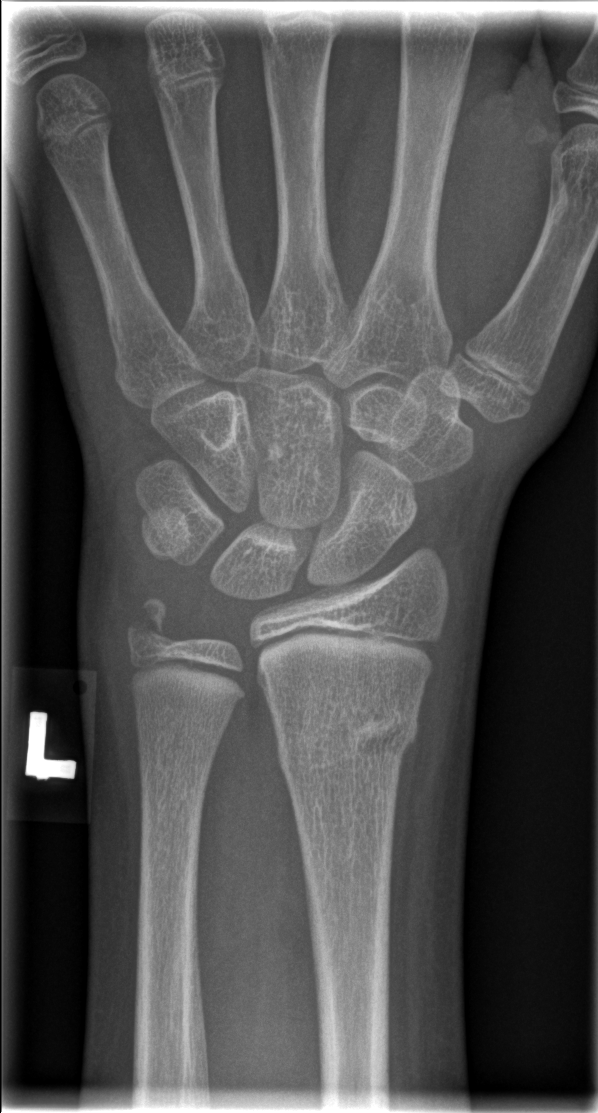
L wrist XR; posteroanterior view; 14.2-year-old boy; 86.1 mm image width —
Fx = [269, 688, 423, 781] [123, 591, 181, 656]
AO classification = 23r-M/2.1; 23u-E/7